Left plain radiograph of the wrist, lat projection, initial study

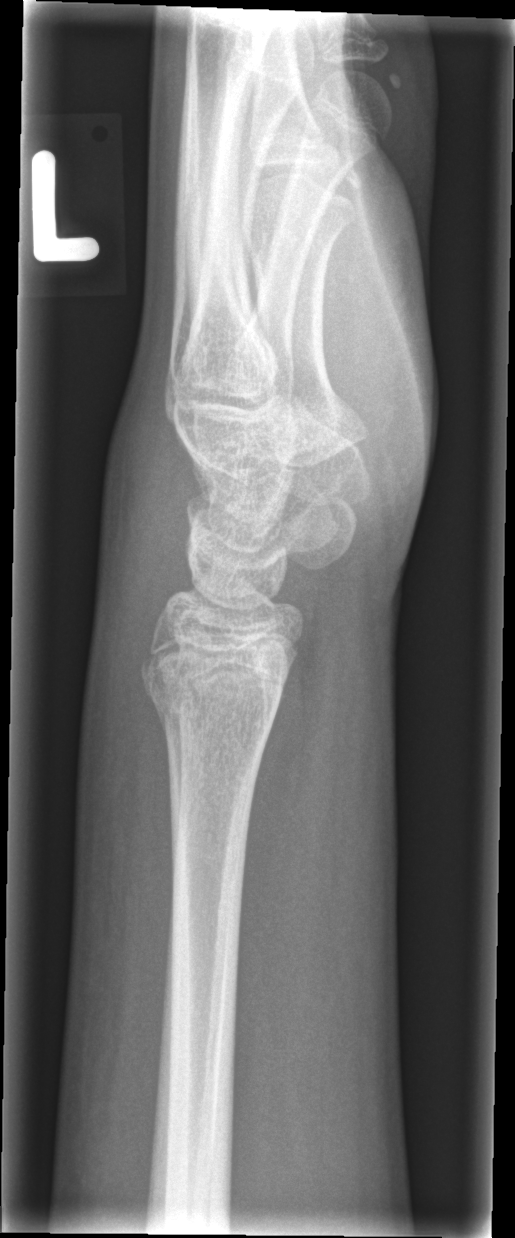
* Boxes as x1,y1,x2,y2 (top-left / bottom-right, pixel units).
* Bone fracture: <140,657>-<285,756>.
* Soft-tissue finding: <91,391>-<188,630>.